AP projection, right pediatric wrist radiograph, female, 4.5 yo, in cast, 134.8 mm image width:
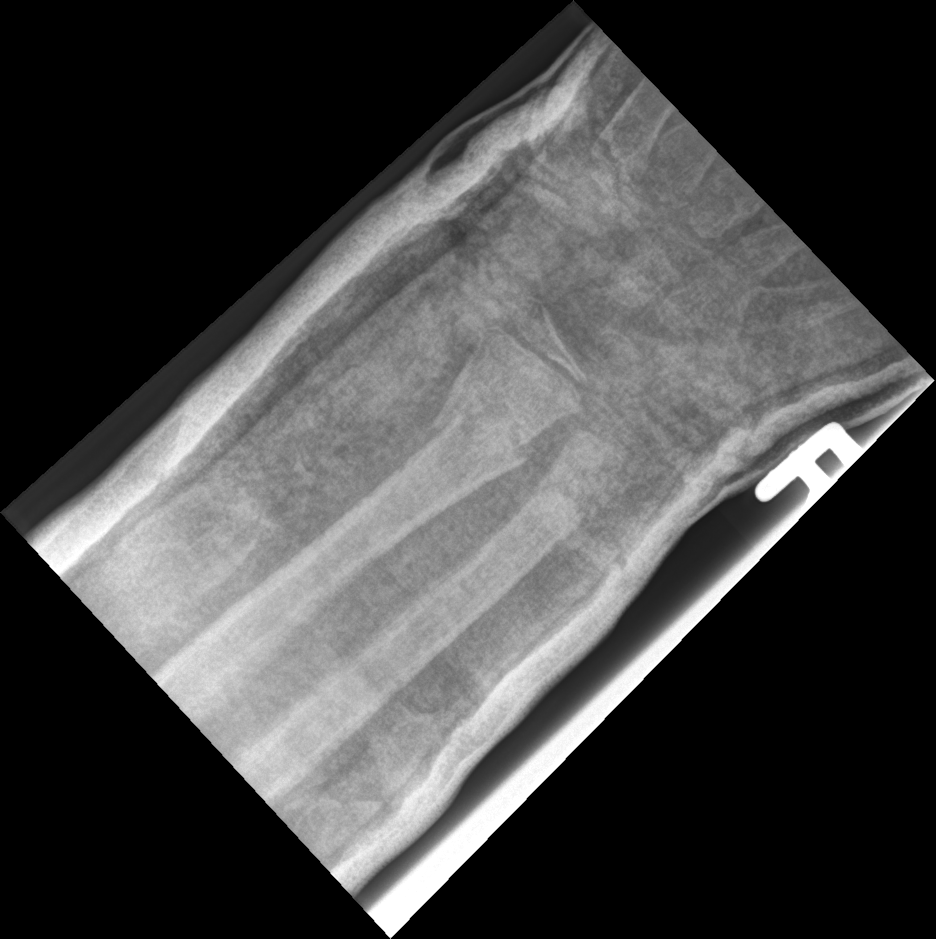 Fx = 2 @ (left=427, top=391, right=535, bottom=475), (left=525, top=470, right=600, bottom=533)